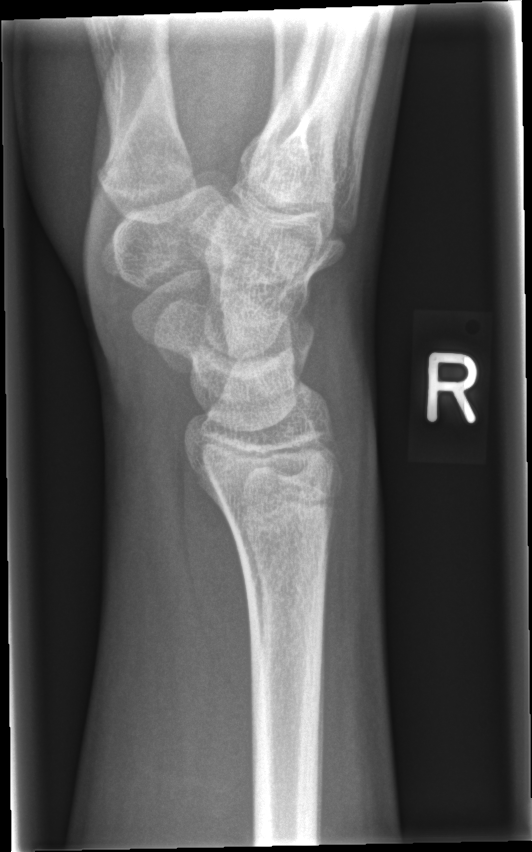

R plain radiograph of the wrist · lateral view · presentation radiograph:
FINDINGS: No fracture annotation.